Lateral projection; R pediatric wrist radiograph; 12y M; initial study:

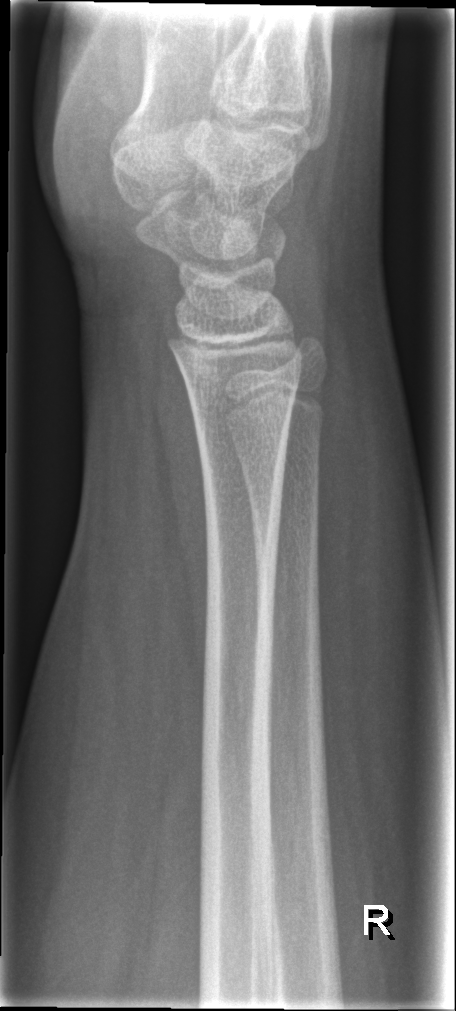

FINDINGS: No fracture labeled.